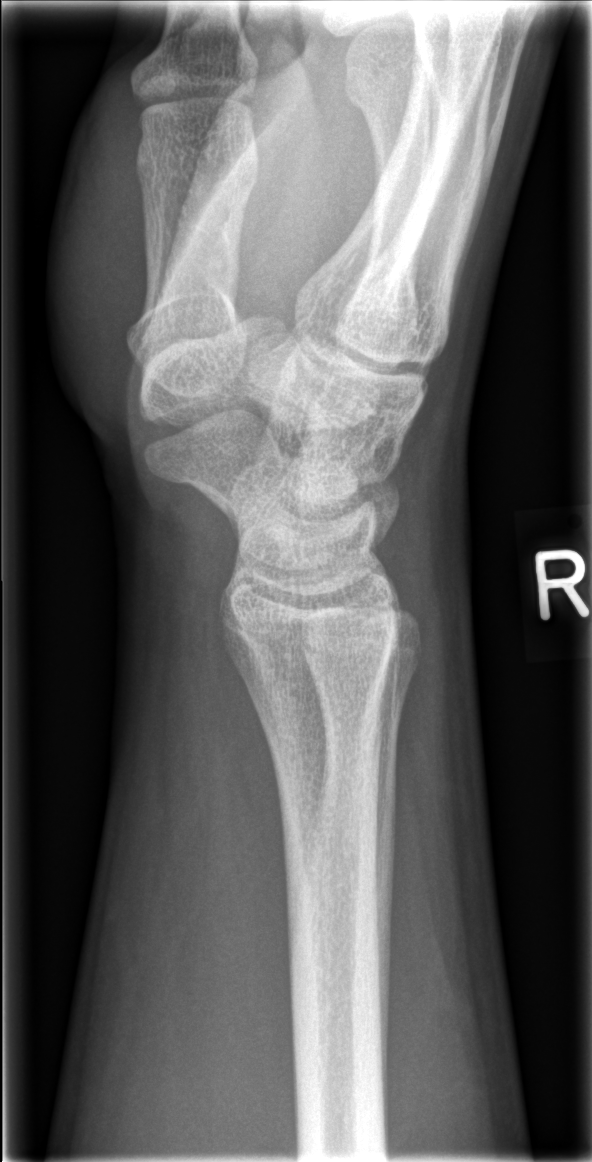

Lat, Rt wrist XR, 14.9-year-old male, presentation radiograph, acquired on Siemens, 592 x 1162 px.
- No fracture annotation.